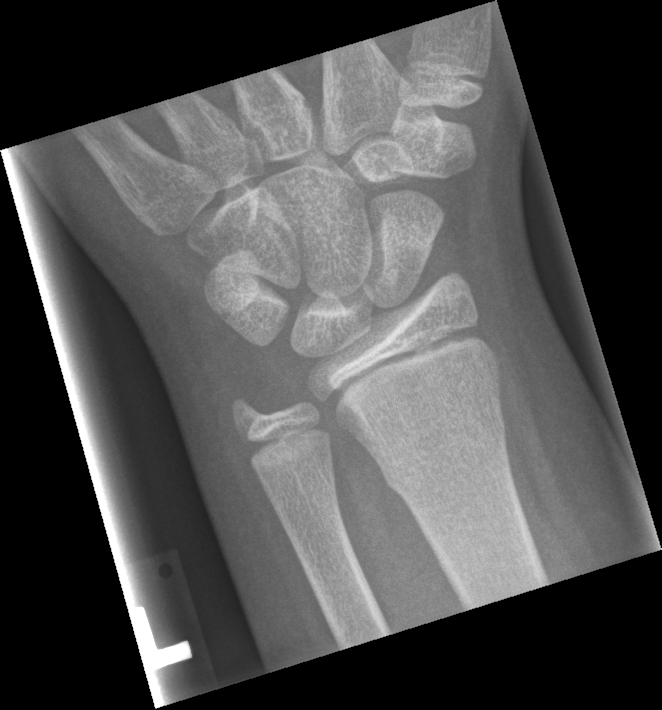
Lt wrist XR; PA/AP projection; 662 x 710 px.
* Fx: (377, 399, 510, 493).